Right wrist X-ray, AP view, female, 10.2 yo, cast in situ, image width 139.1 mm: 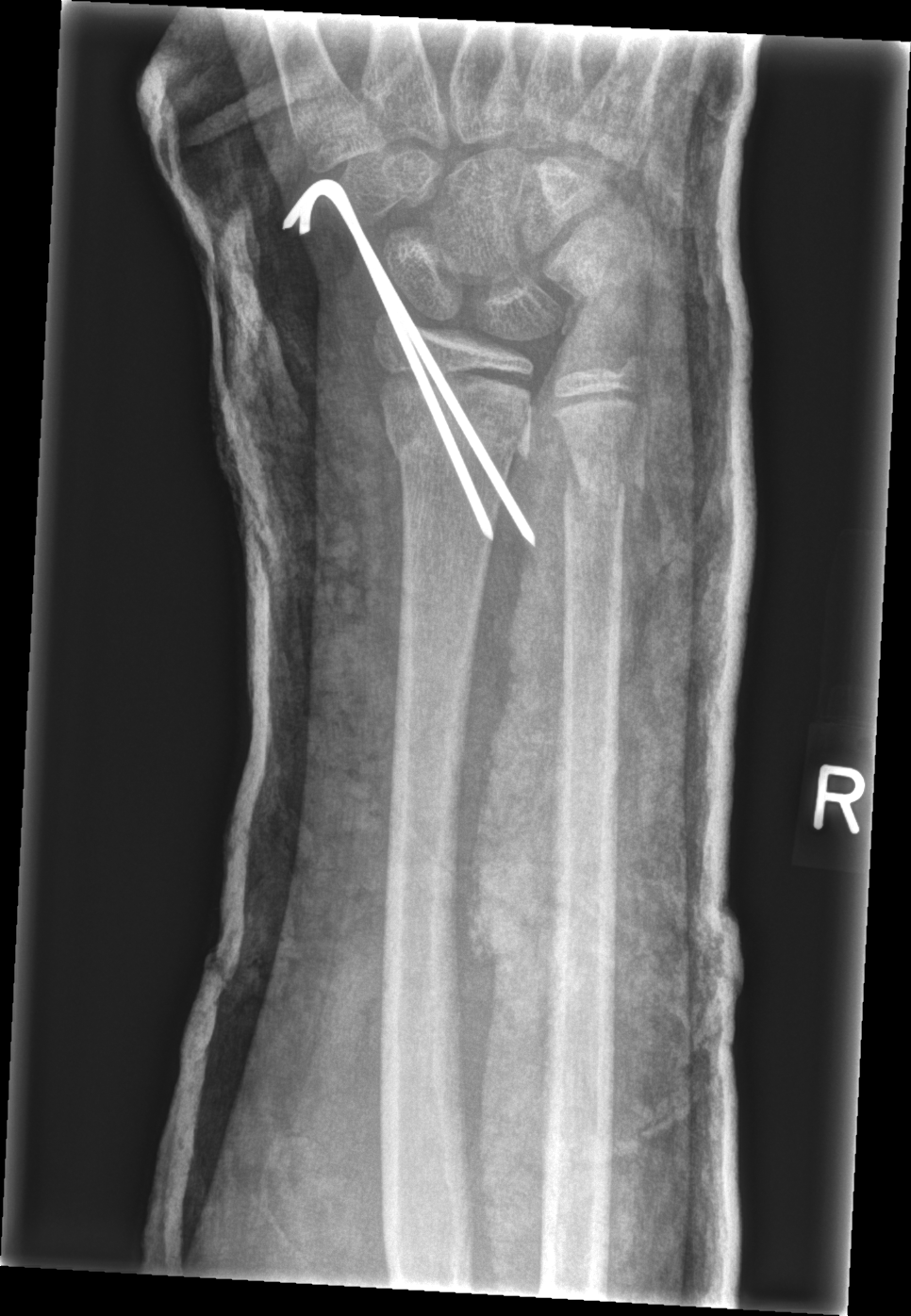

Q: Locate any fractures.
A: Bone fractures — (left=378, top=401, right=534, bottom=475), (left=556, top=457, right=647, bottom=521)
Q: Any metal present?
A: One metallic hardware at (left=277, top=173, right=541, bottom=550)